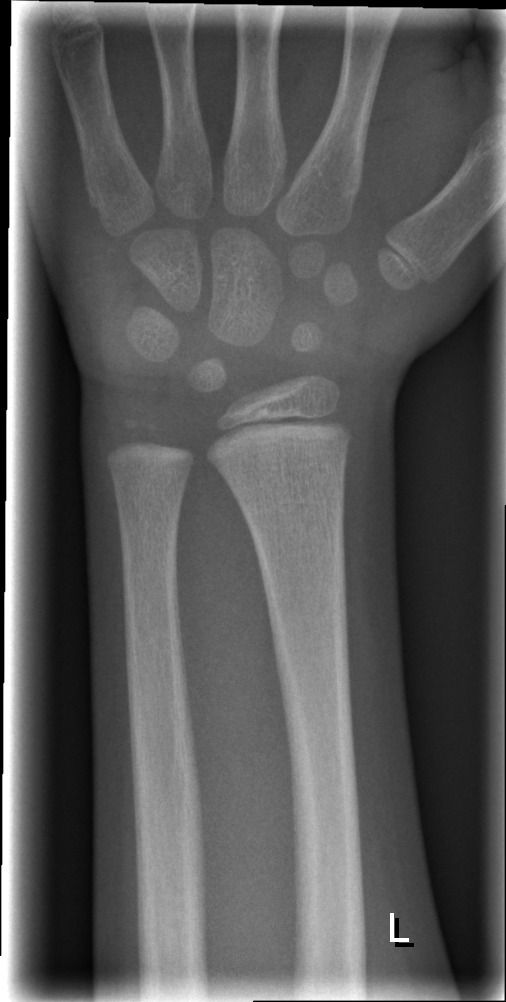
Frontal projection | L wrist radiograph | index exam
FINDINGS: No fracture annotation.